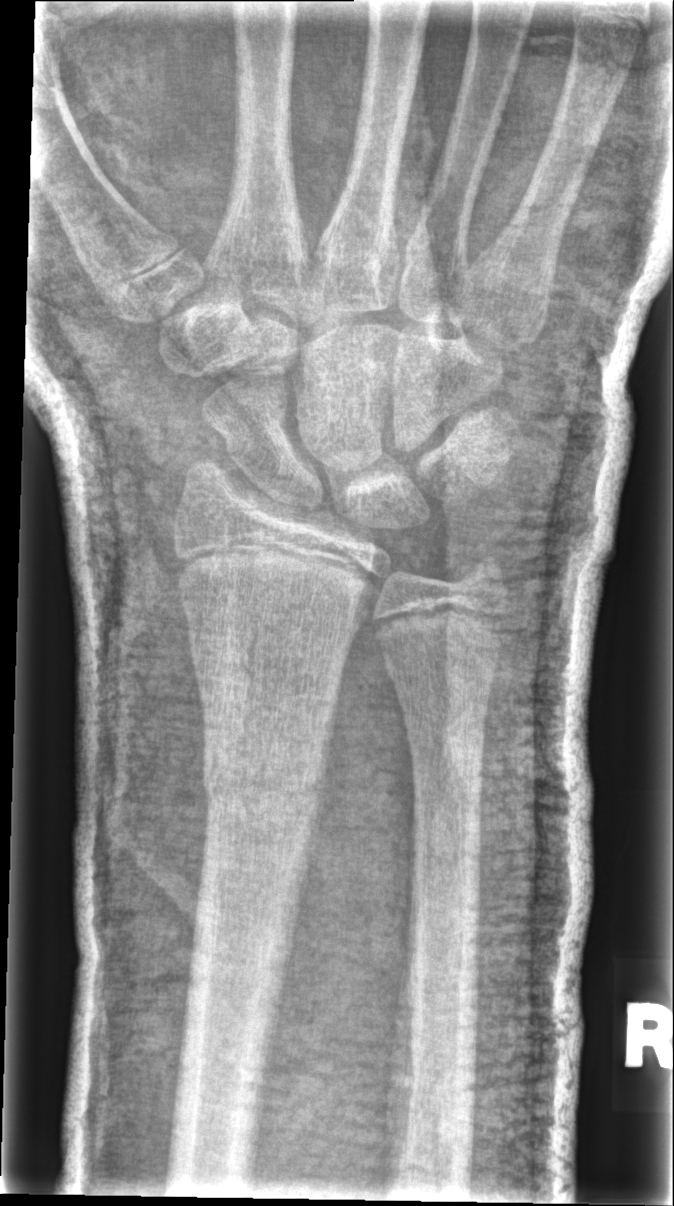

PA/AP | Rt wrist plain film | age 15 y, boy | subsequent exam:
FINDINGS: Fx — 197 733 327 853. AO/OTA classification: 23r-M/3.1; 23u-E/7.